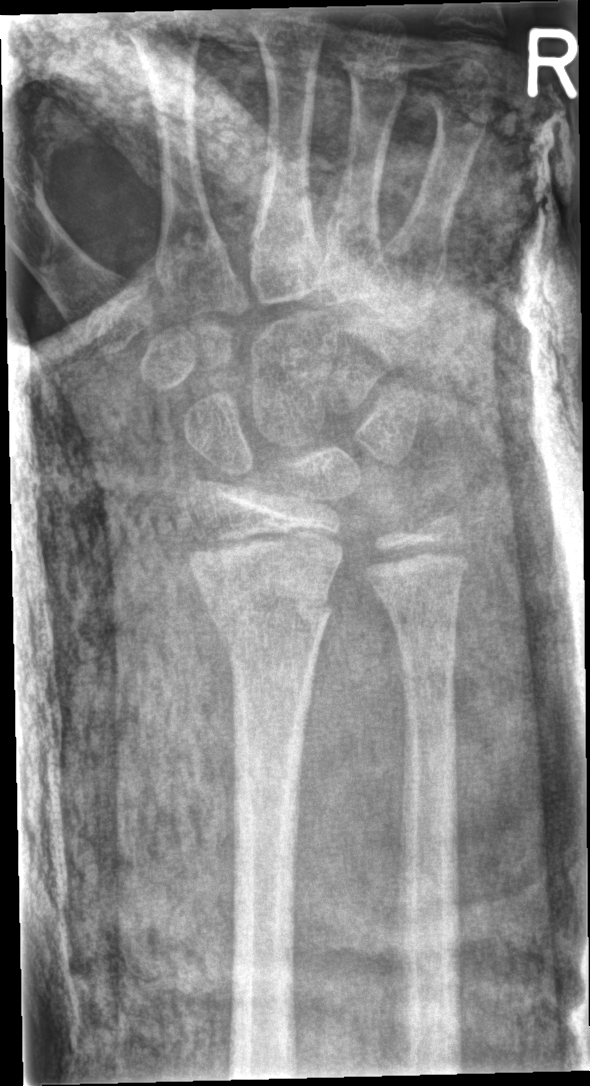

Right wrist pediatric wrist radiograph · PA/AP view · male, 11.4 yo · in cast · detector: Siemens · 590 by 1086 pixels.
Pixel coordinates, top-left origin, xyxy. One periosteal new bone at (392, 642, 404, 693). AO code 23r-M/3.1; 23u-M/2.1. Two Fx at (204, 581, 337, 667), (393, 620, 460, 696).